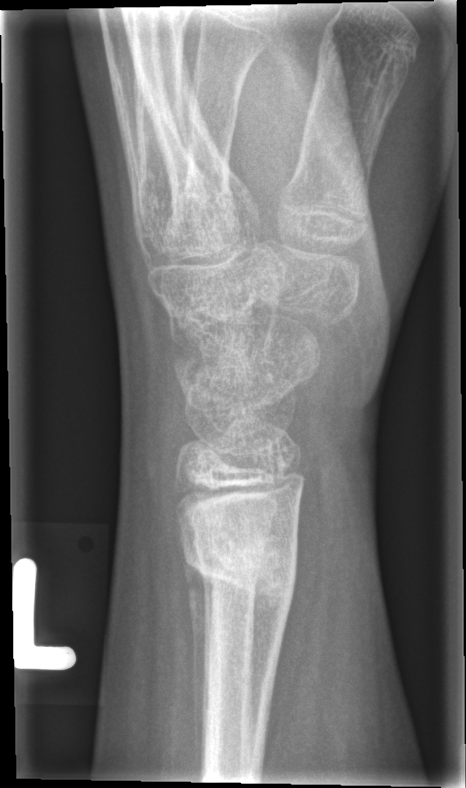 Left wrist plain film; lateral view; girl, 11.7 yo; 466 x 788 px
FINDINGS: Periosteal new bone identified at (left=183, top=555, right=211, bottom=781). Fracture classified AO/OTA 23-M/2.1. Fx: (left=181, top=536, right=301, bottom=626).